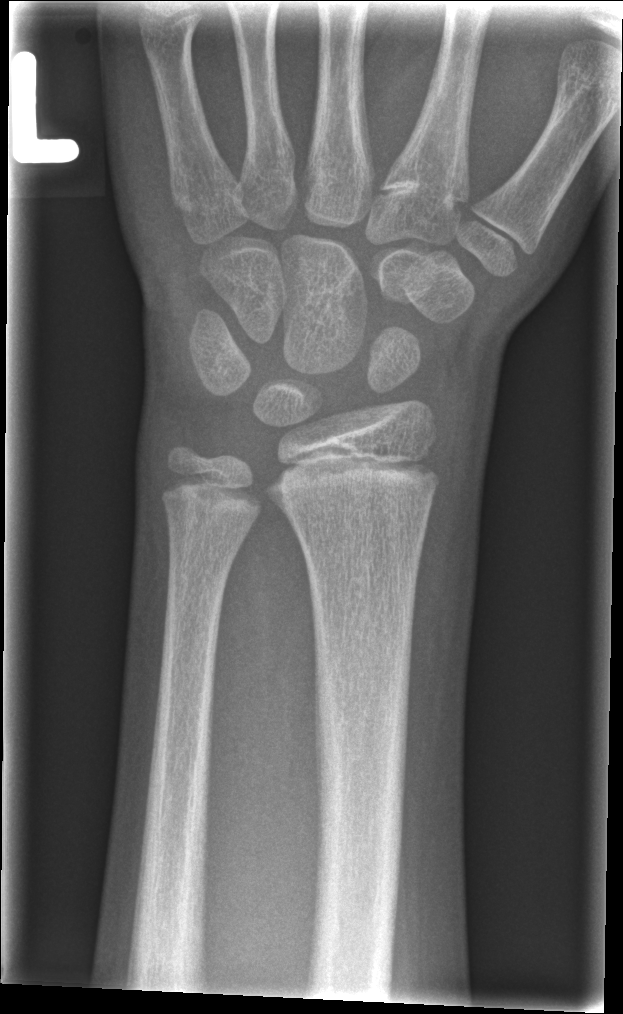
Left plain radiograph of the wrist; posteroanterior projection; age 9.7 y, boy.
{"fracture": "none labeled"}